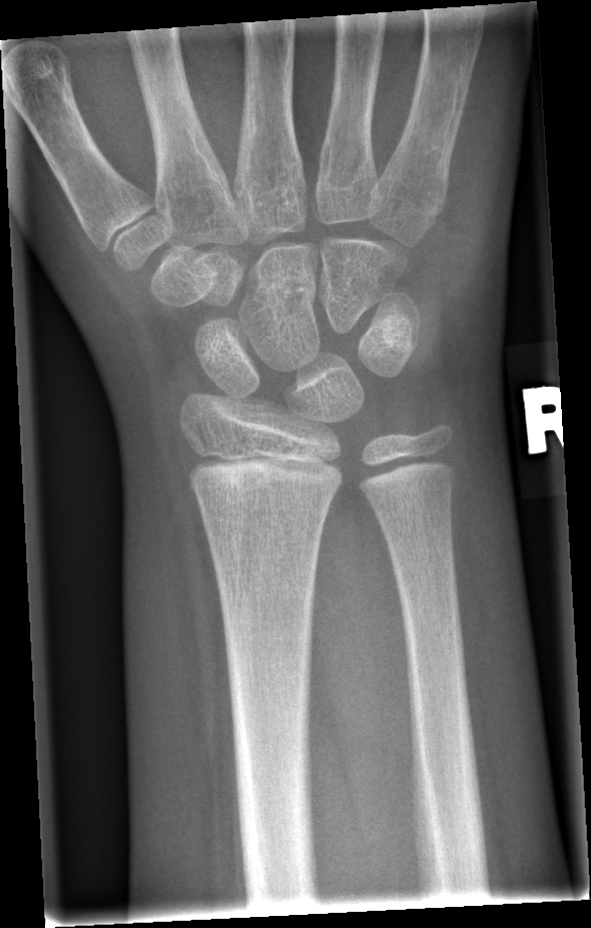
AP view | right wrist XR | Siemens | 591 x 928 px:
Fx: none.